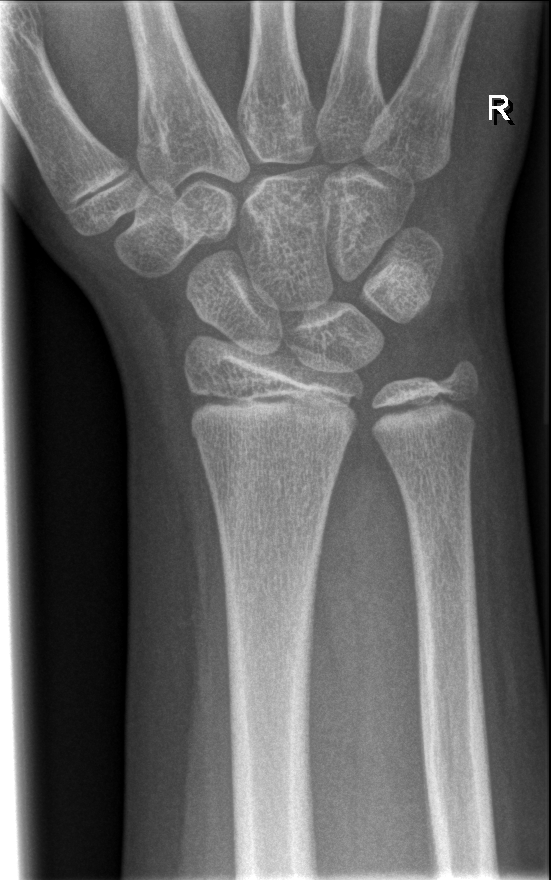 AP view · right wrist plain radiograph of the wrist · pediatric patient (girl, age 9.7) · acquired on Siemens.
fracture: none labeled